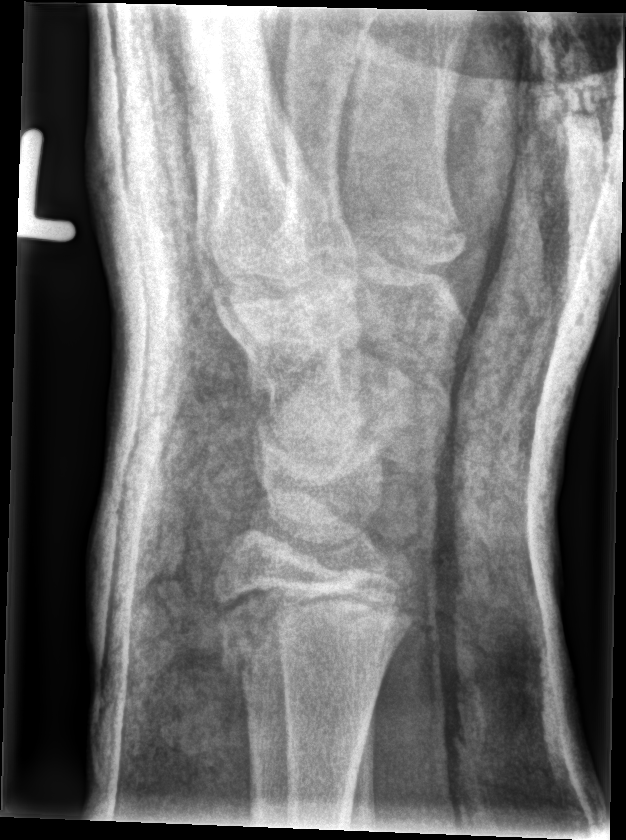
Lateral view · left wrist plain radiograph of the wrist · 13.9y M · follow-up · cast present · image width 90.1 mm:
Findings: (boxes as x1,y1,x2,y2 (top-left / bottom-right, pixel units)) Fracture identified at 213,591,409,738.